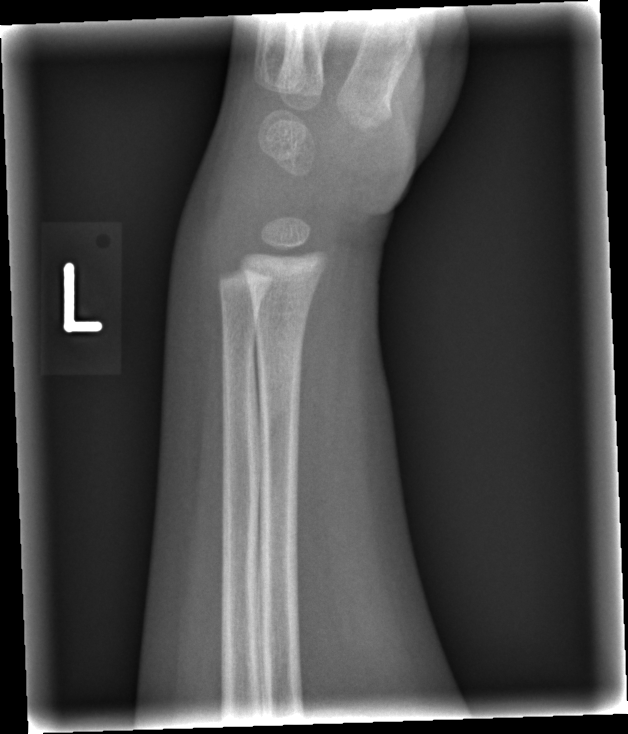

Left wrist plain film; lateral projection; pediatric patient (girl, age 2); index exam:
Fx: none labeled